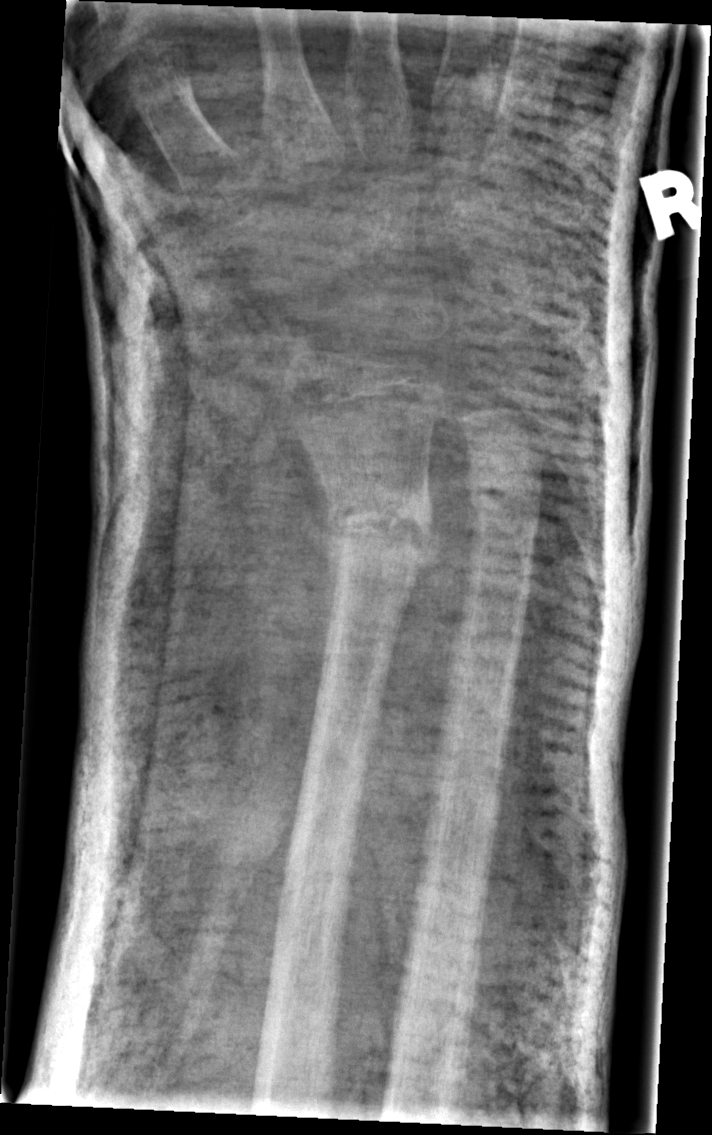
PA view | Rt wrist radiograph | imaged through cast —
Q: Any fracture seen?
A: Bone fracture identified at 307,492,447,578 | 464,466,546,525
Q: AO code?
A: AO code 23-M/3.1